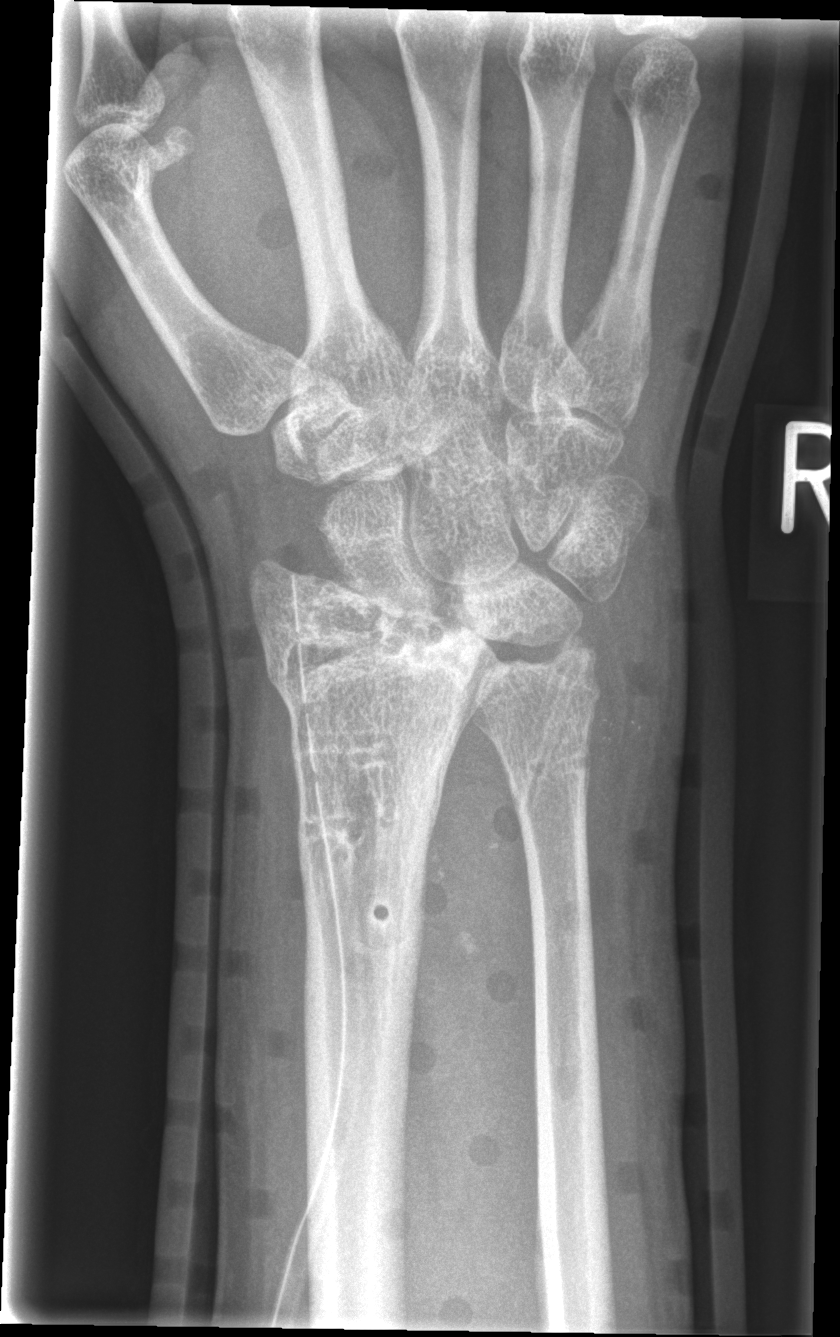
Frontal, right wrist plain film, male, 16.6 yo, subsequent exam —
* Fracture: none labeled.
* Bone variant identified at (left=249, top=554, right=494, bottom=899) (left=480, top=629, right=604, bottom=832).
* Osteopenic.